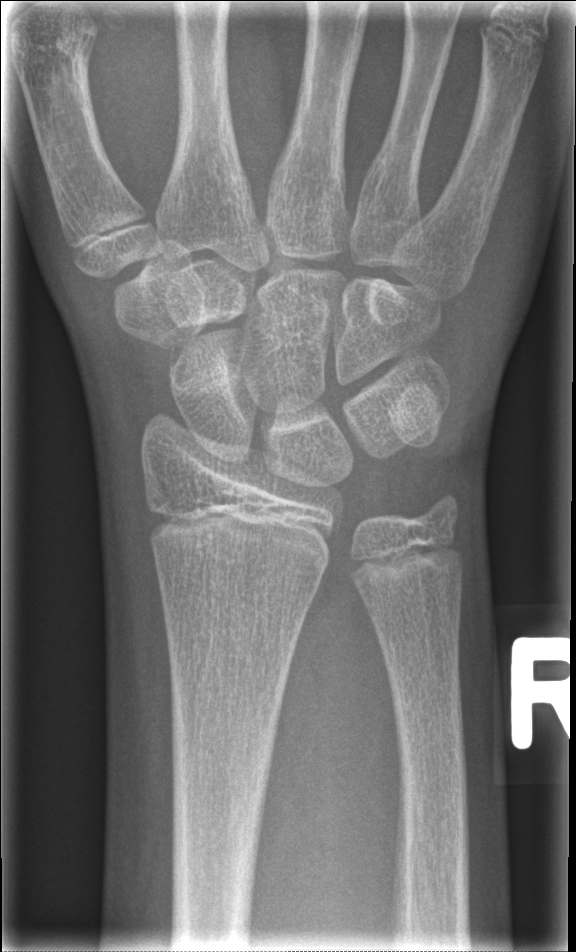

Right wrist plain radiograph of the wrist; AP
Bone fracture: none labeled